Left wrist radiograph · frontal projection · subsequent exam · 583 by 1172 pixels —
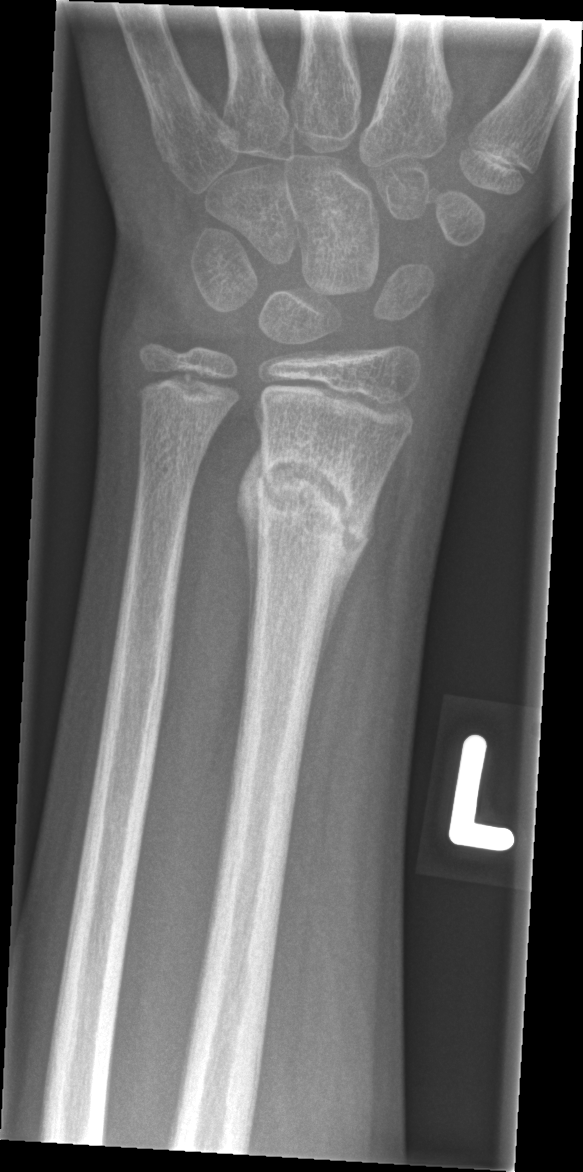
FINDINGS — One bone fracture at 251,452,369,566. Fracture classified AO/OTA 23r-M/3.1. Decreased bone density (osteopenia). Periosteal reaction — 315,493,379,680; 235,439,266,657.